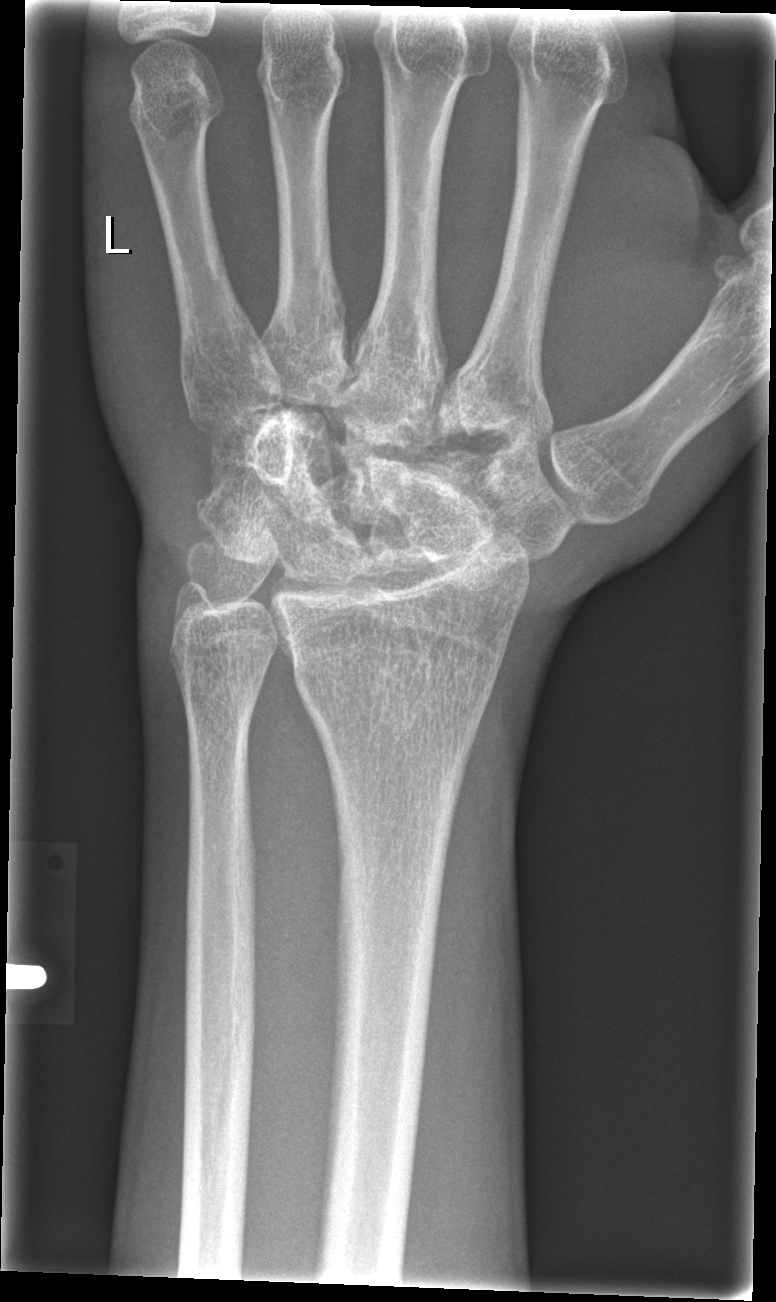 Frontal · L wrist X-ray.
  fracture: none labeled
  boneanomaly: bbox(180, 385, 547, 598)